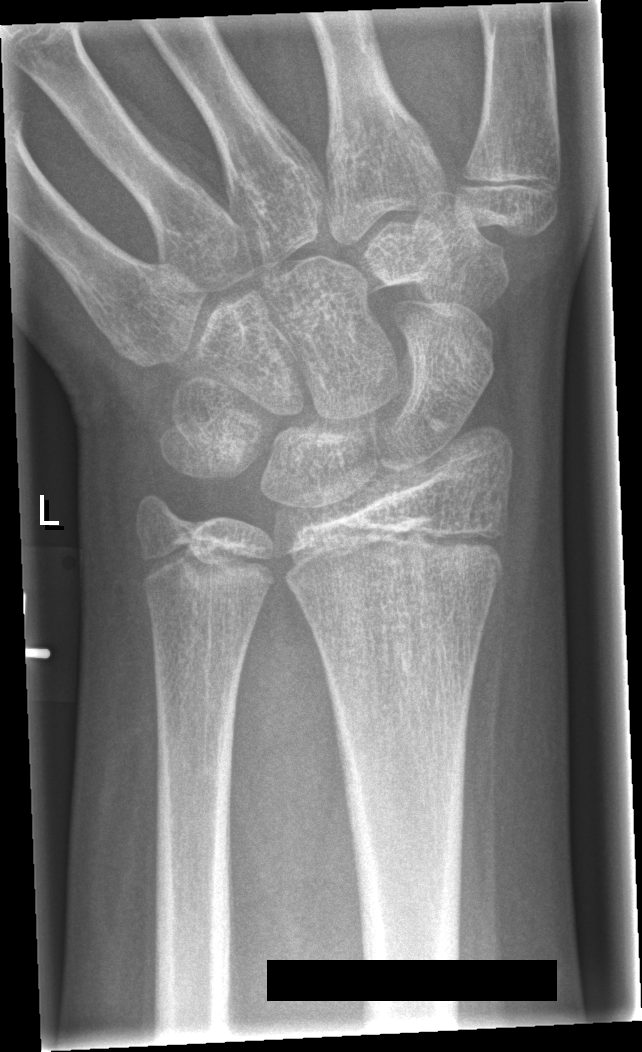
Lt plain radiograph of the wrist · frontal projection.
  fracture: none labeled
  osteopenia: present